R wrist plain film | lat projection | age 2.3 y, male | in cast

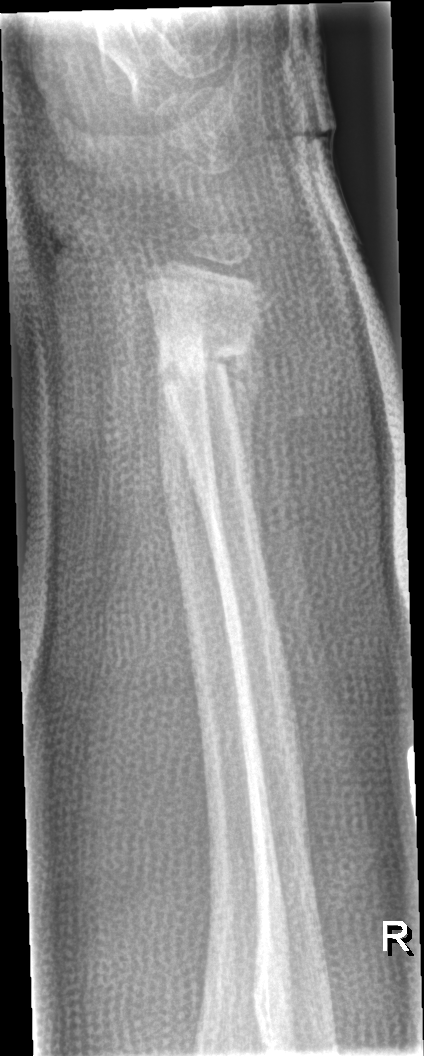
AO classification: 23-M/3.1
Fx: 150 325 257 414
Periosteal new bone: 220 299 263 549